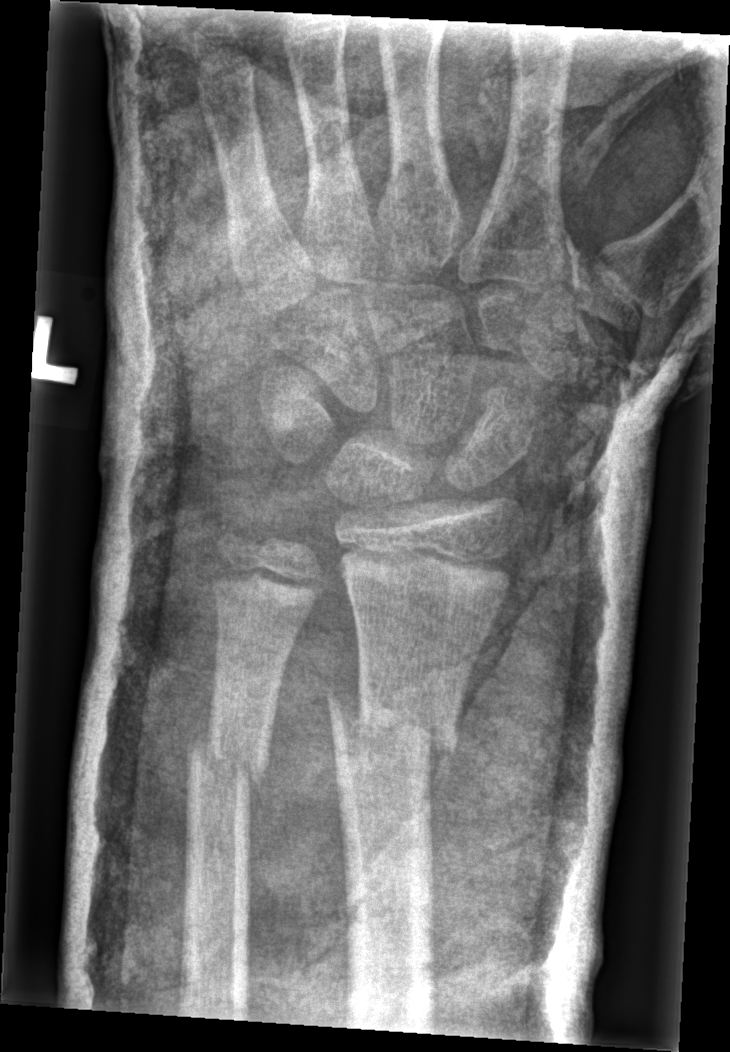
Posteroanterior · Lt wrist X-ray · cast present · 730x1052.
(coordinates are [x1, y1, x2, y2] in image pixels)
fracture = (328, 689, 463, 776) (181, 727, 277, 797)